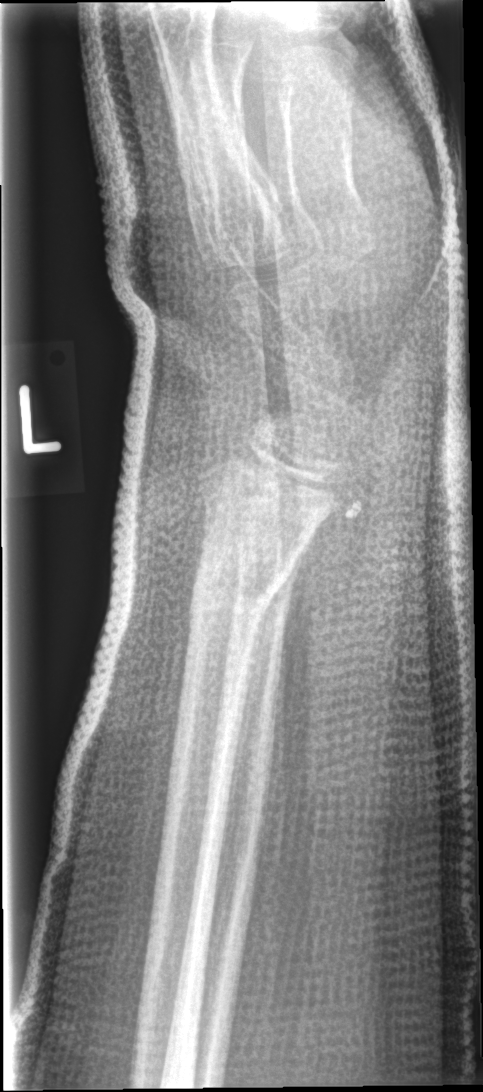 L wrist X-ray | lateral projection | cast present | 483 x 1092 px:
FINDINGS: AO/OTA classification: 23r-M/2.1. Fx — (182, 558, 296, 632).